L wrist plain film, PA, 583x936 —

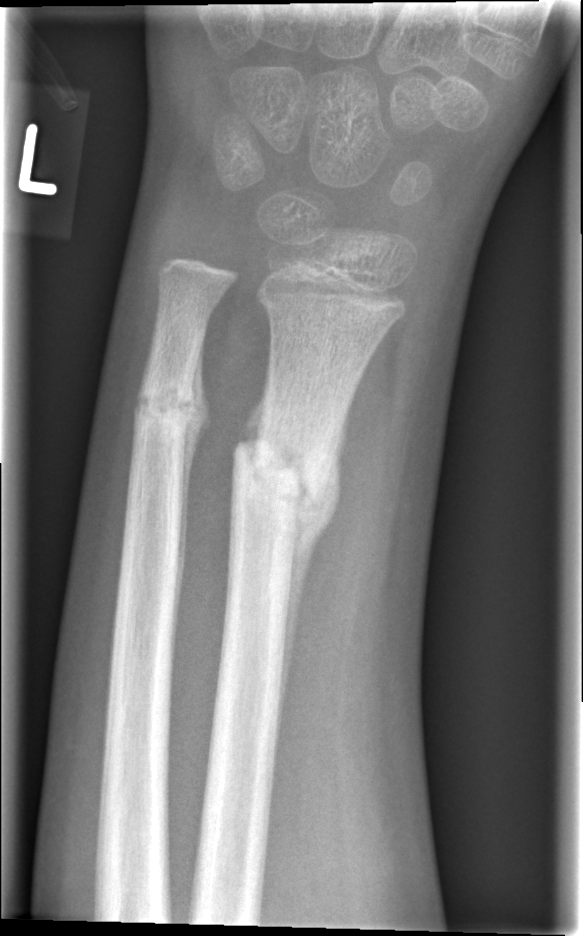 (bounding boxes in image-pixel xyxy)
osteopenia = present
fracture = 2 @ bbox(227, 424, 338, 518), bbox(127, 366, 202, 437)
AO/OTA = 23-M/3.1
periosteal reaction = bbox(273, 389, 354, 743), bbox(172, 344, 210, 665)